Right wrist radiograph, frontal view, 11.4-year-old male.

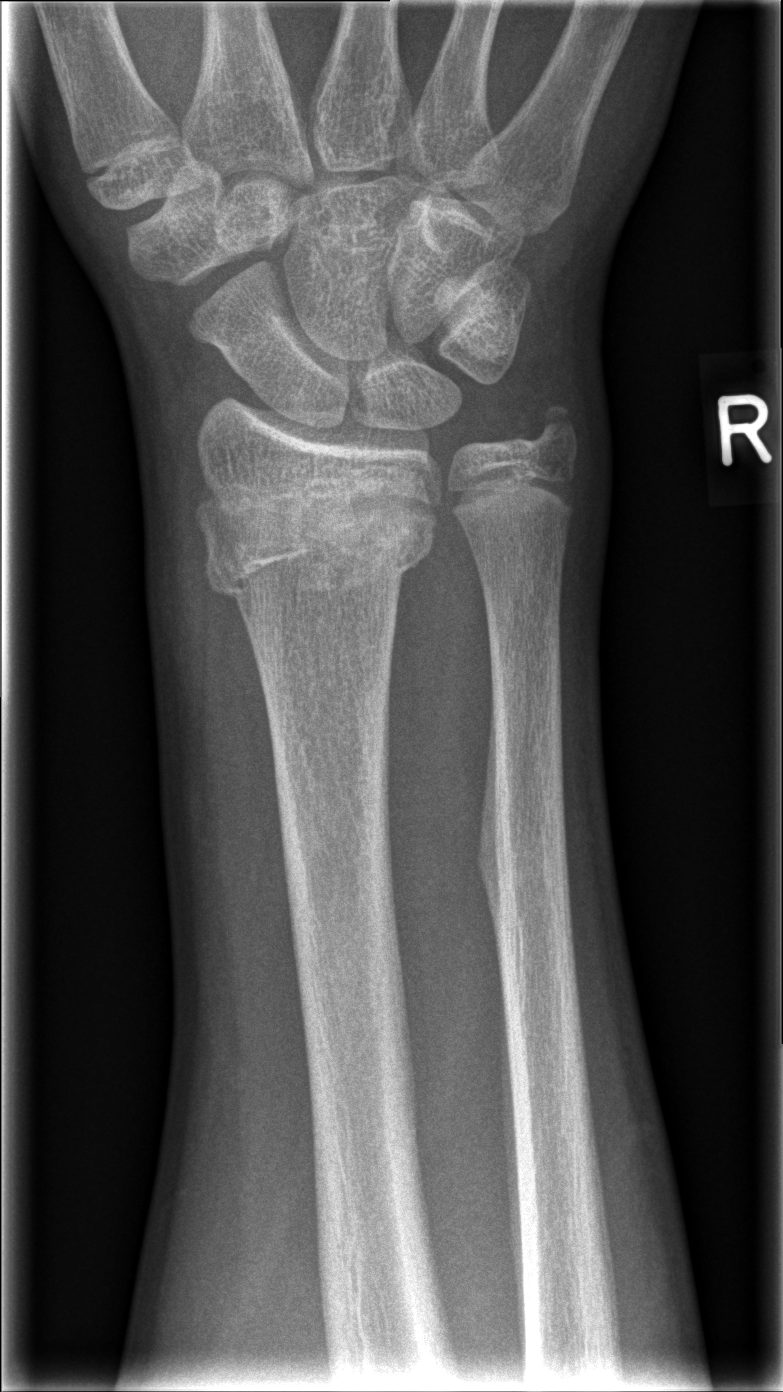
• Bone fractures — bbox(194, 464, 445, 617), bbox(517, 389, 594, 468).